Rt wrist XR; lateral projection; male, 12.8 yo; initial study

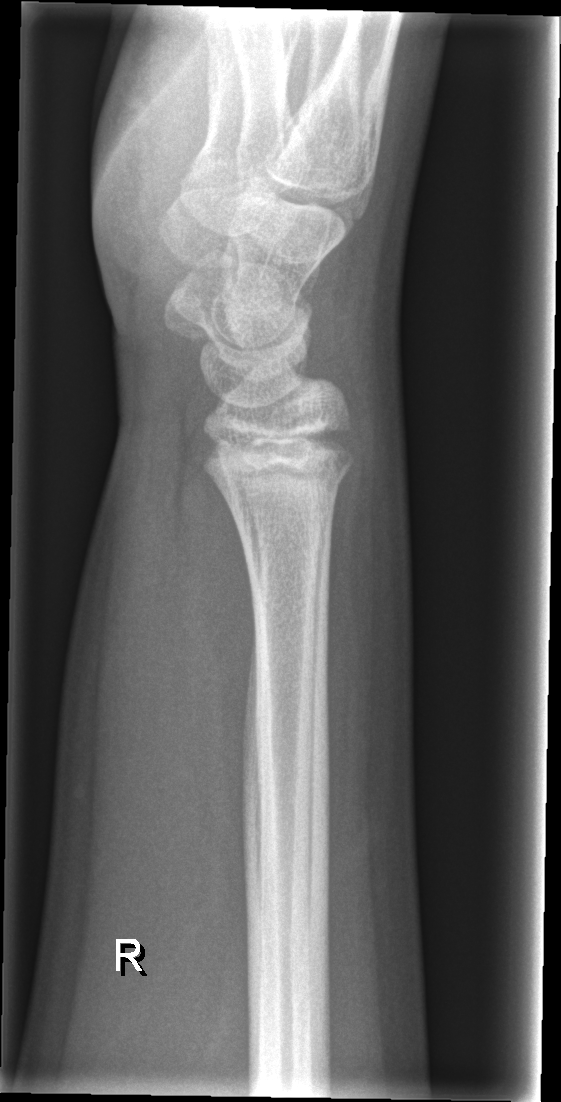

Q: Is there a fracture?
A: Fx identified at <200,417>-<359,502>
Q: AO code?
A: Fracture classified AO/OTA 23r-E/2.1
Q: Is the pronator sign positive?
A: Pronator quadratus fat-pad sign — <169,461>-<261,878>